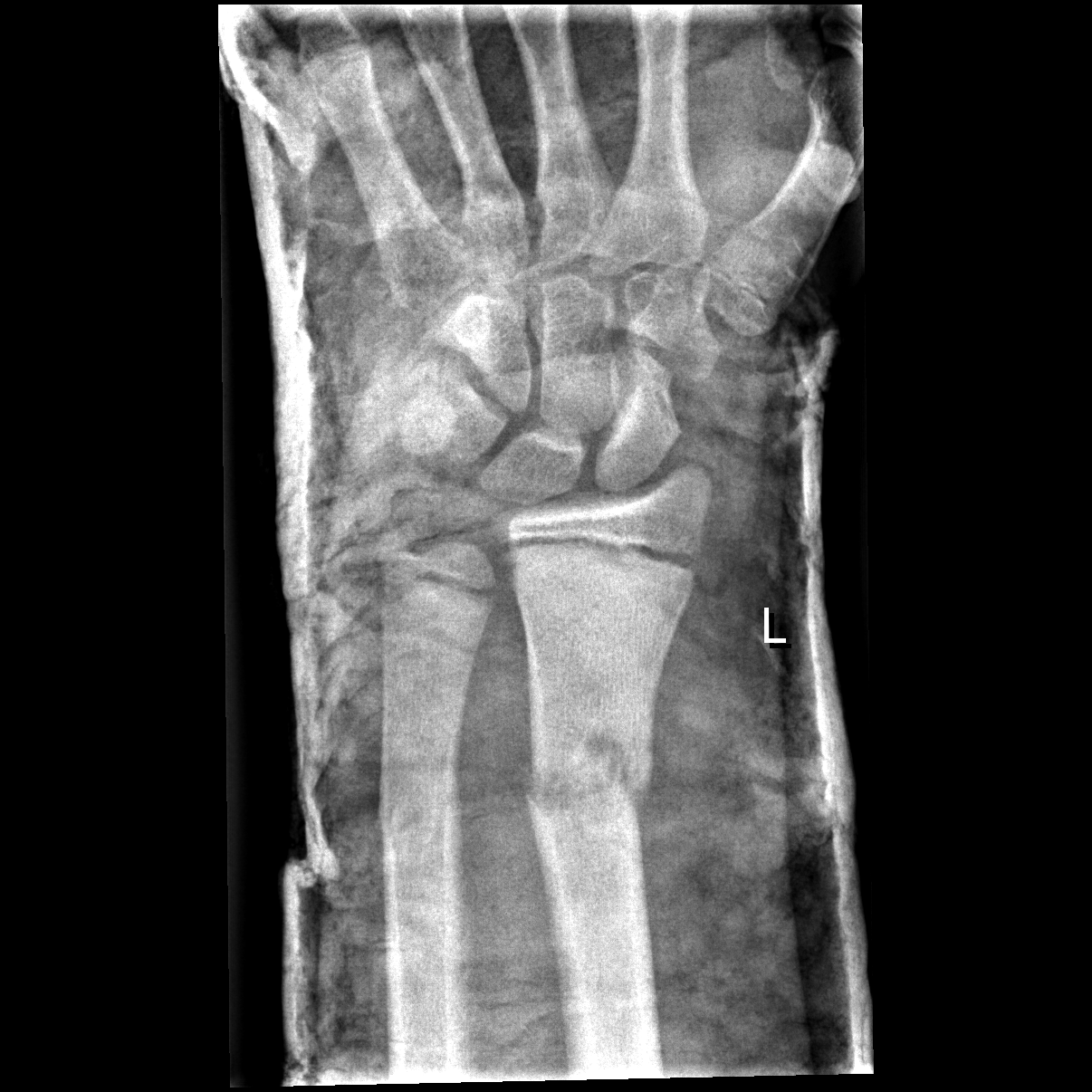
Left wrist plain film; PA; male, 13 yo
* AO code 23-M/3.1.
* Fractures — [525, 725, 654, 836]; [376, 771, 466, 880].